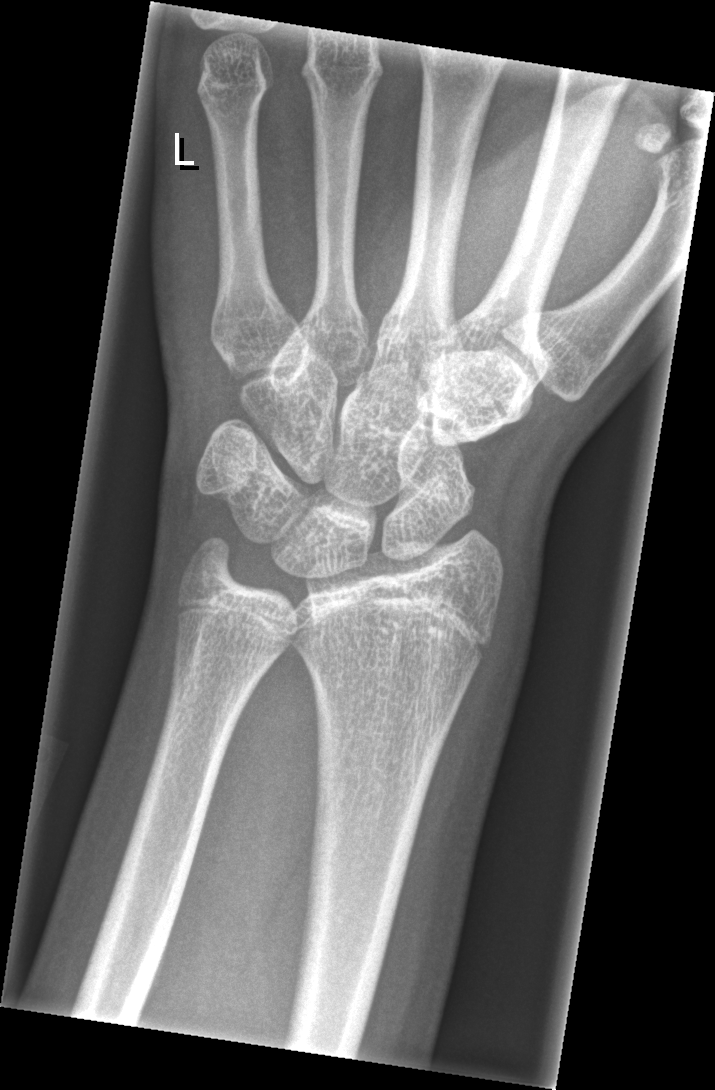
Left wrist pediatric wrist radiograph · PA view · female, 14 yo · acquired on Siemens · image size 715x1090.
Osseous anomaly identified at [278, 509, 514, 711].
Fracture: none labeled.